Frontal view | right pediatric wrist radiograph:

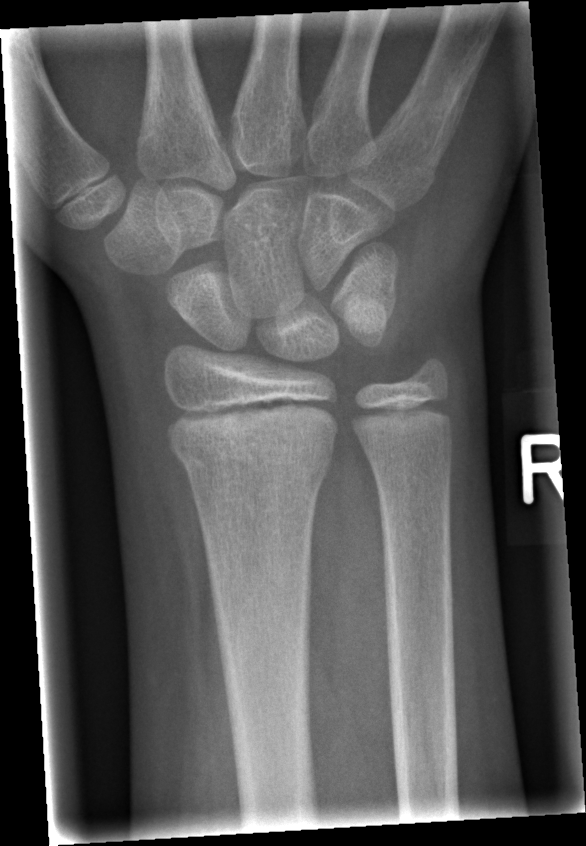
FINDINGS — (pixel coordinates, top-left origin, xyxy) One bone fracture at [x1=166, y1=409, x2=340, y2=476]. Fracture classified AO/OTA 23r-M/2.1.